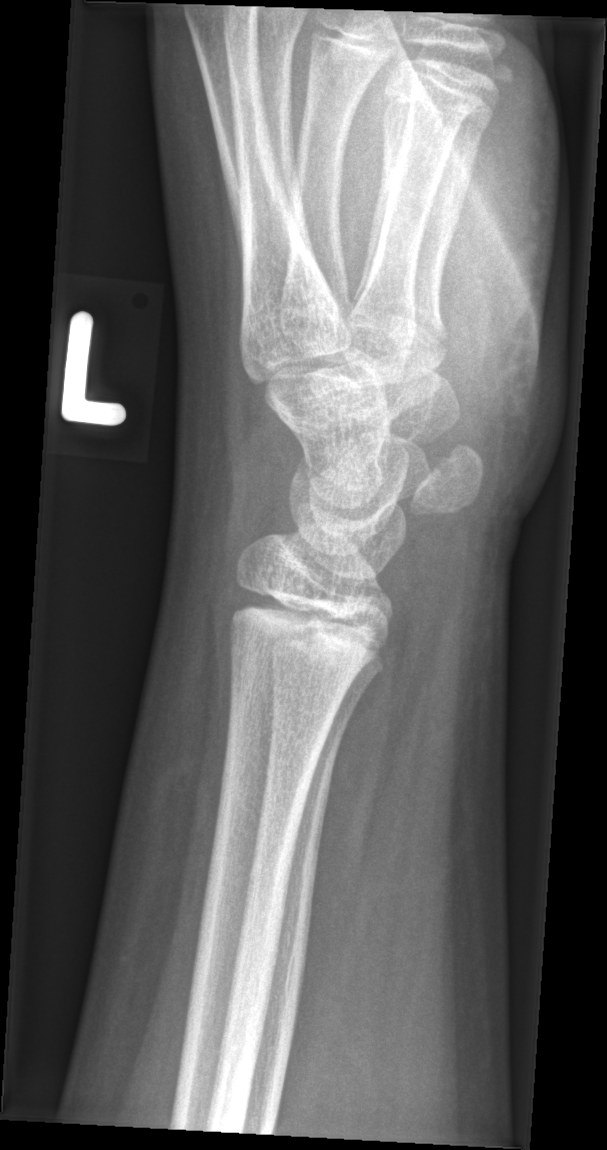
L wrist radiograph; lateral view
fracture: none labeled